Lat | R plain radiograph of the wrist | index exam | image width 76.6 mm | 532 x 767 px —

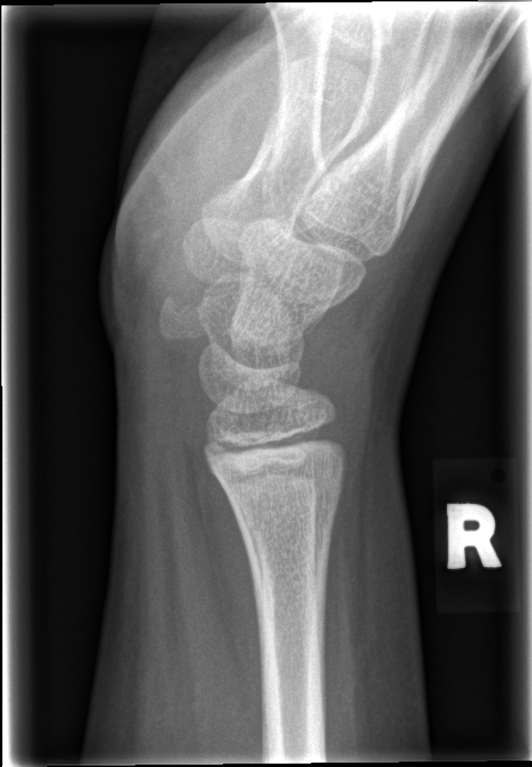

FINDINGS — Fracture: none labeled.